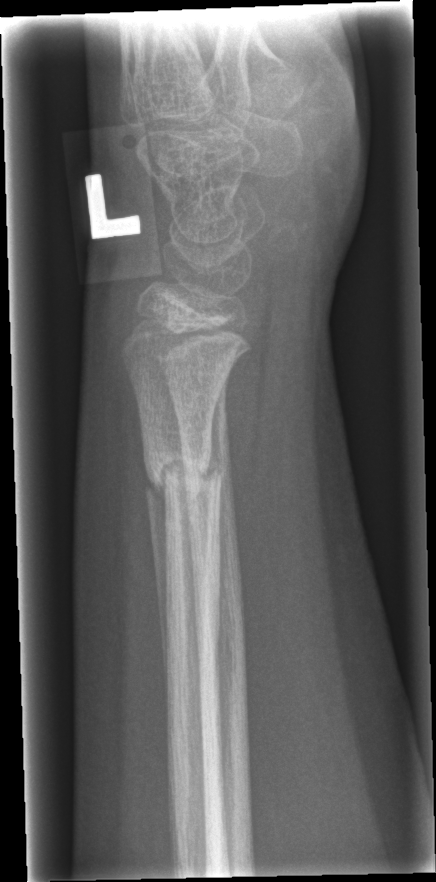
Lat projection; left wrist X-ray; follow-up
Q: AO code?
A: Fracture classified AO/OTA 23r-M/3.1
Q: Locate any fractures.
A: Fracture — (142, 446, 227, 503)
Q: Is there periosteal reaction?
A: Periosteal new bone: (143, 467, 168, 707)